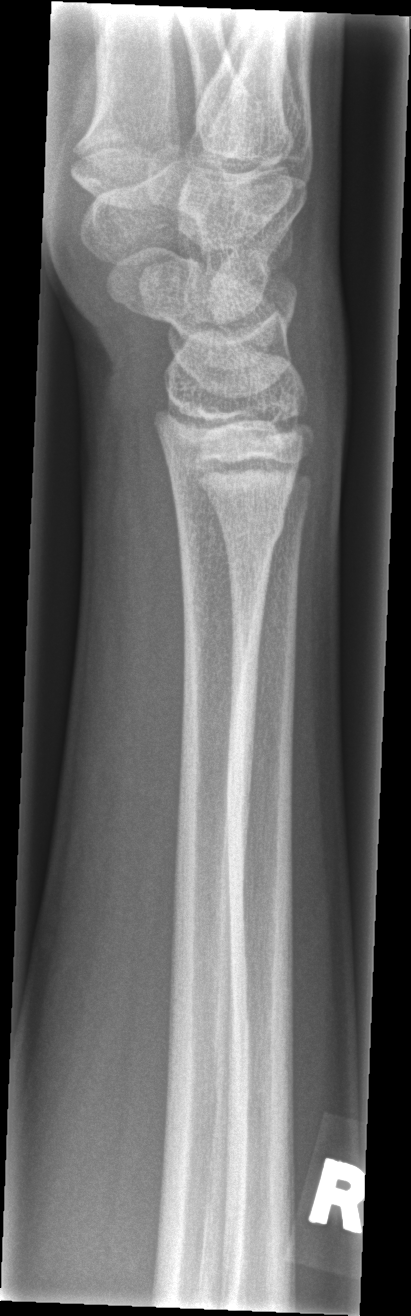

Lateral · right wrist plain film.
• Coordinates are [x1, y1, x2, y2] in image pixels.
• Fracture classified AO/OTA 23r-M/2.1.
• Fx identified at 174 501 290 566.